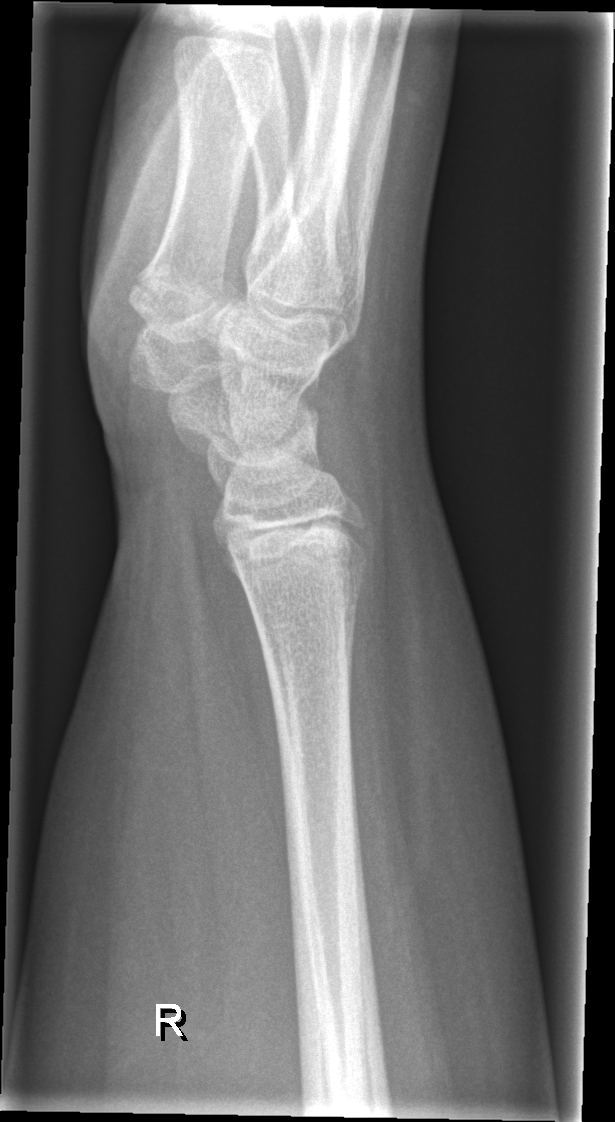
Lat; R wrist X-ray; 10.5y F.
Fx = none labeled